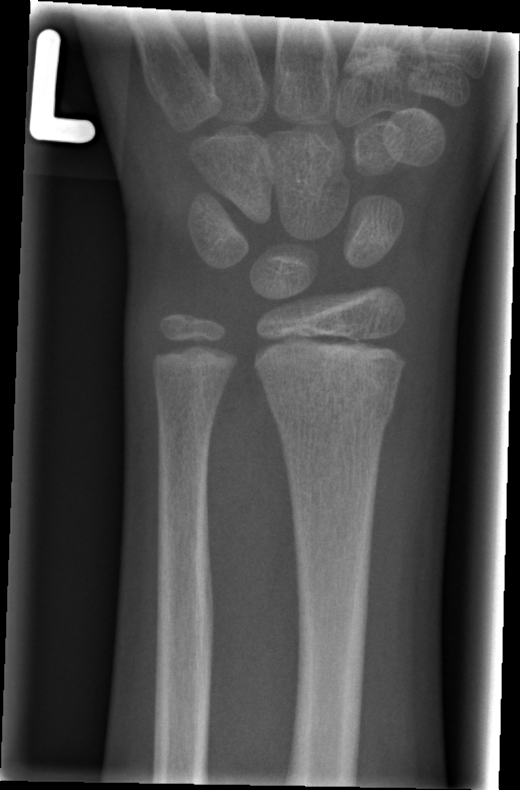
Lt wrist radiograph | posteroanterior | 8.1-year-old female | 520x790.
Findings: Bone fracture: 263 384 401 441. Fracture classified AO/OTA 23r-M/2.1.